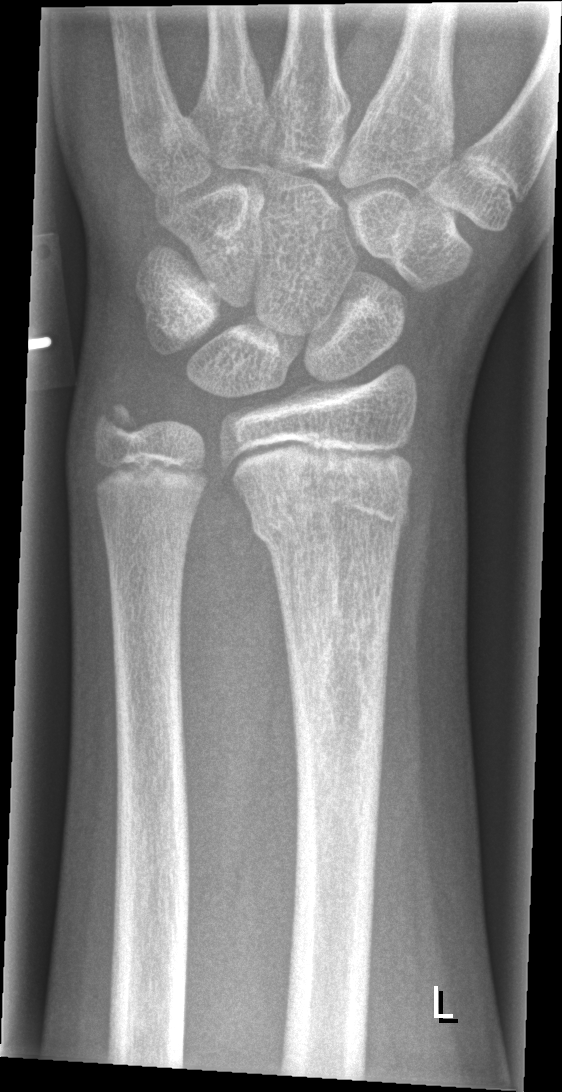 PA view, Lt wrist radiograph, age 12.2 y, male, index exam:
(coordinates are [x1, y1, x2, y2] in image pixels)
AO/OTA: 23r-M/3.1; 23u-E/7
Fx: bbox(244, 470, 417, 551) bbox(86, 387, 153, 455)